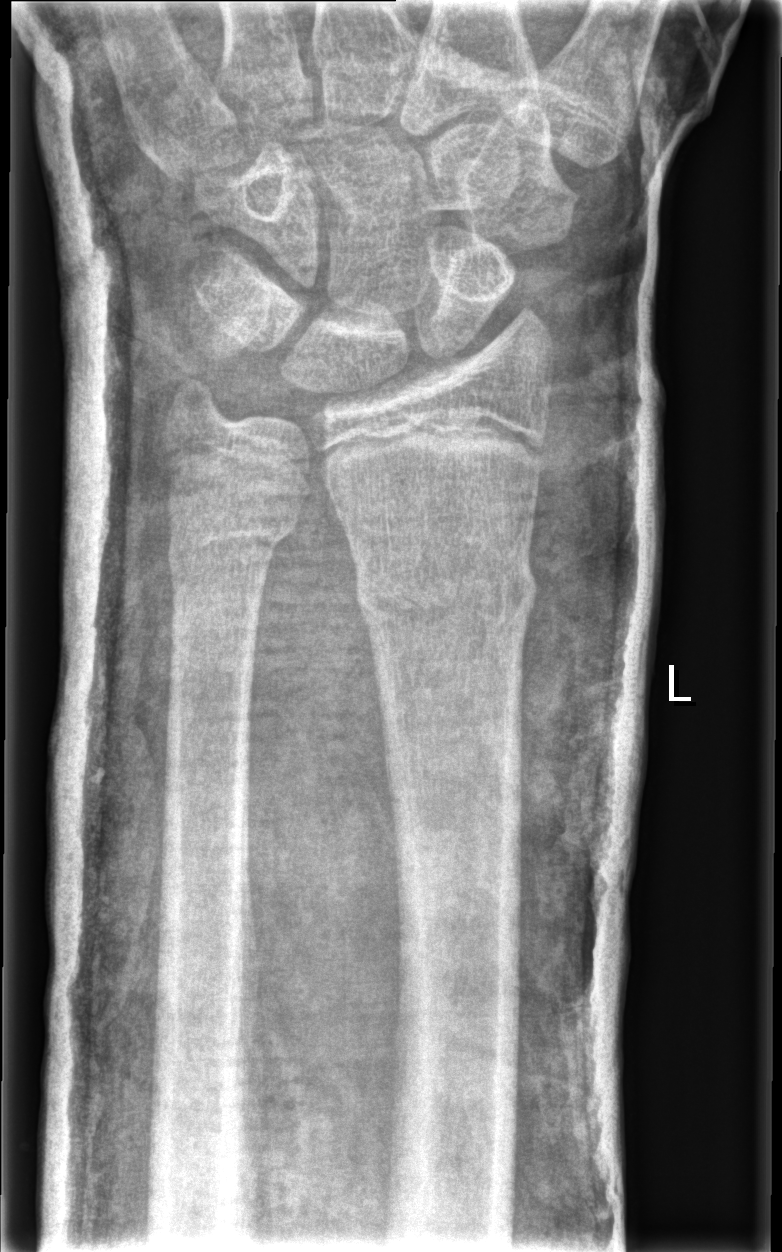
PA/AP projection · Lt pediatric wrist radiograph · follow-up
Boxes as x1,y1,x2,y2 (top-left / bottom-right, pixel units). AO code 23r-M/3.1; 23u-M/2.1; 23u-E/7. Fracture: (352, 550, 541, 637), (163, 515, 300, 583).